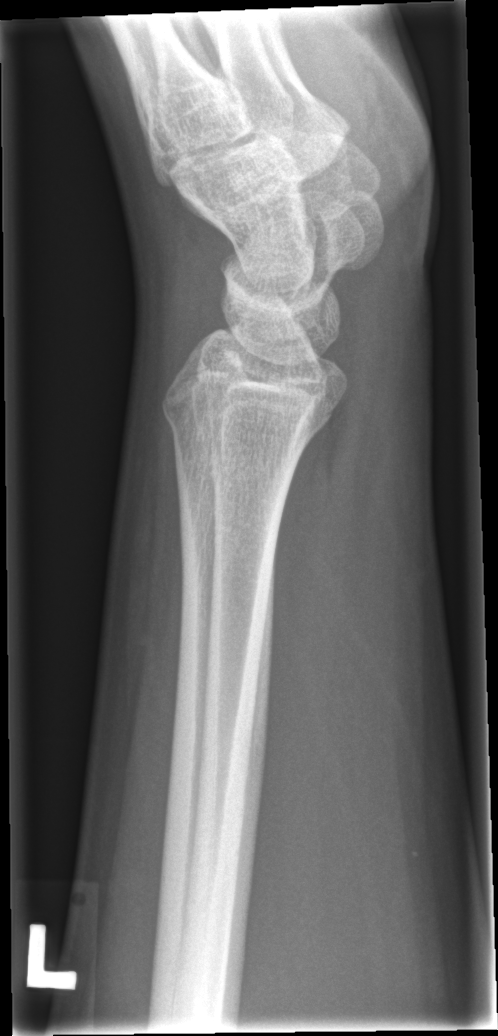
Left wrist XR, lateral, pediatric patient (girl, age 15.9), index exam
FINDINGS — One fracture at bbox(158, 393, 335, 462).